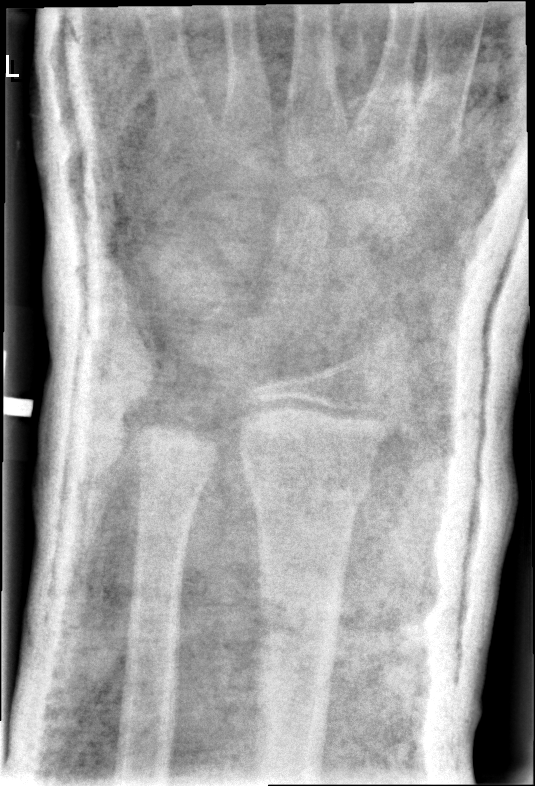
Left wrist pediatric wrist radiograph, AP projection, follow-up, cast present, 535 x 786 px
Bounding boxes in image-pixel xyxy. Fracture classified AO/OTA 23r-M/2.1. Fracture — bbox(240, 456, 372, 523).